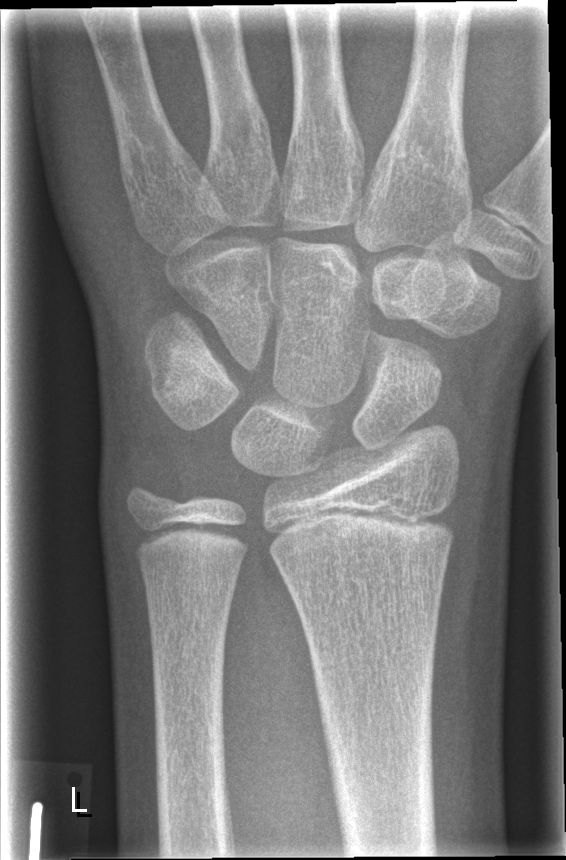 Left plain radiograph of the wrist | PA/AP:
Bounding boxes in image-pixel xyxy. Osseous anomaly: <338,292>-<466,431>. Fx: none.